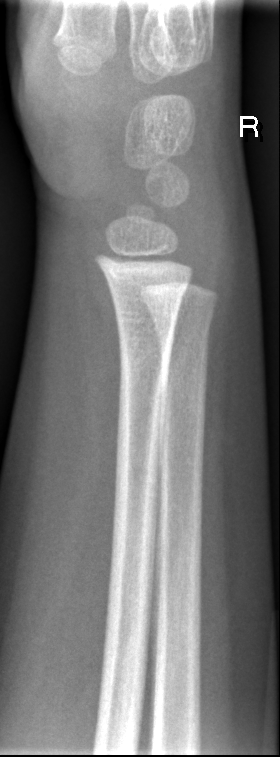 Rt wrist X-ray, lateral view, index exam, 280 by 757 pixels:
No fracture labeled.